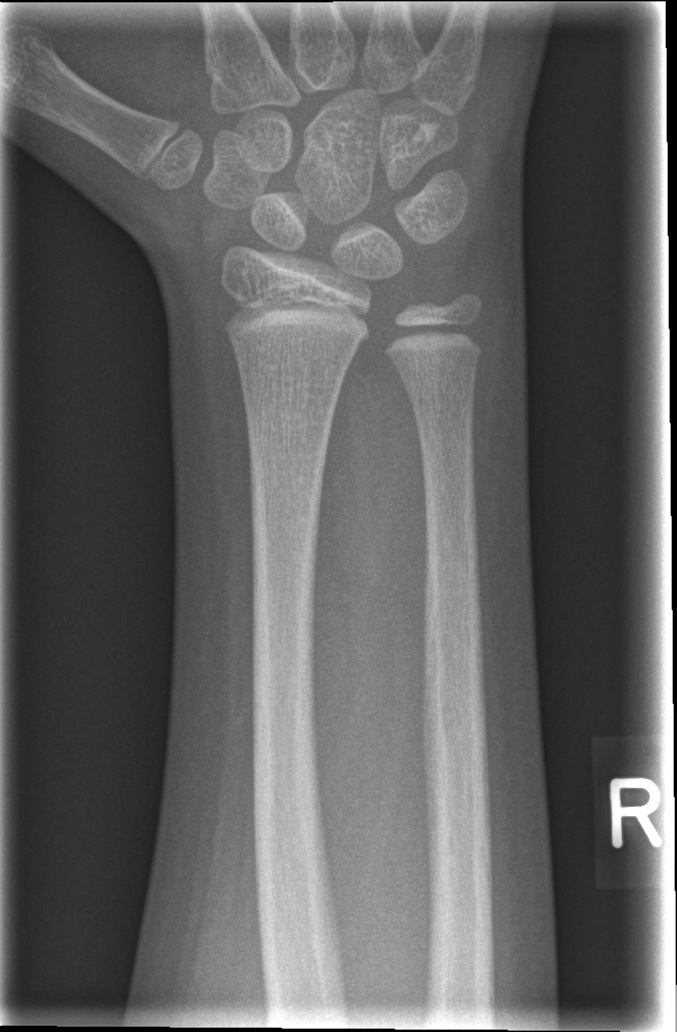

R pediatric wrist radiograph · posteroanterior projection · pediatric patient (girl, age 9.2) · image width 97.5 mm —
* Fracture: none labeled.